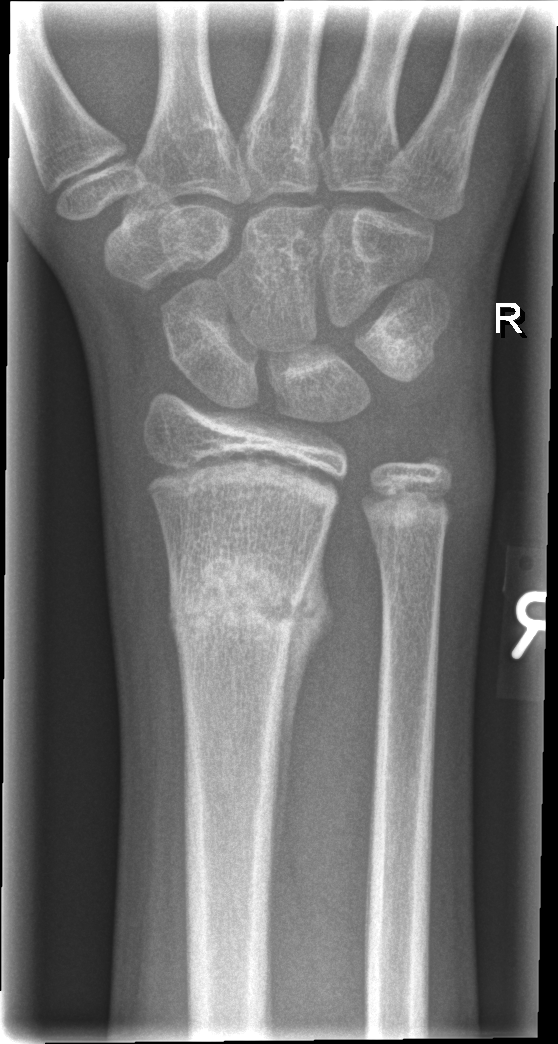 Posteroanterior view, Rt wrist XR, 12.7-year-old boy:
Fracture: (164, 562, 312, 642).
One periosteal reaction at (268, 526, 336, 887).